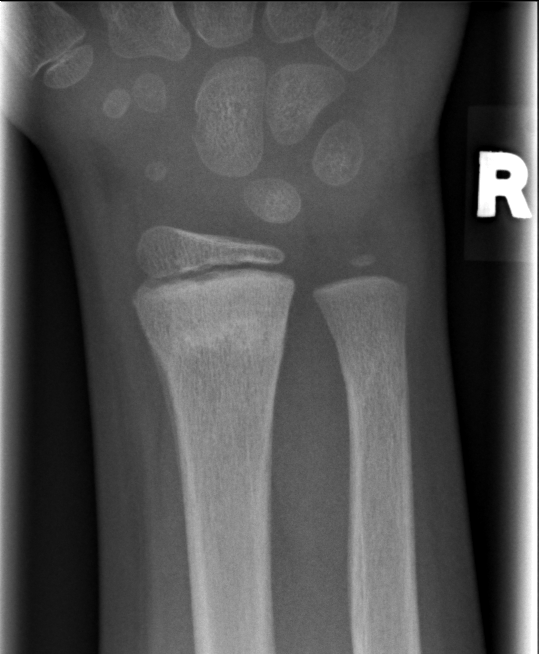

Rt plain radiograph of the wrist; AP projection; 8.1-year-old male; follow-up:
{
  "periostealreaction": "1 @ (left=150, top=335, right=184, bottom=494)",
  "osteopenia": "present",
  "fracture": "2 @ (left=145, top=303, right=292, bottom=370), (left=340, top=353, right=411, bottom=414)"
}